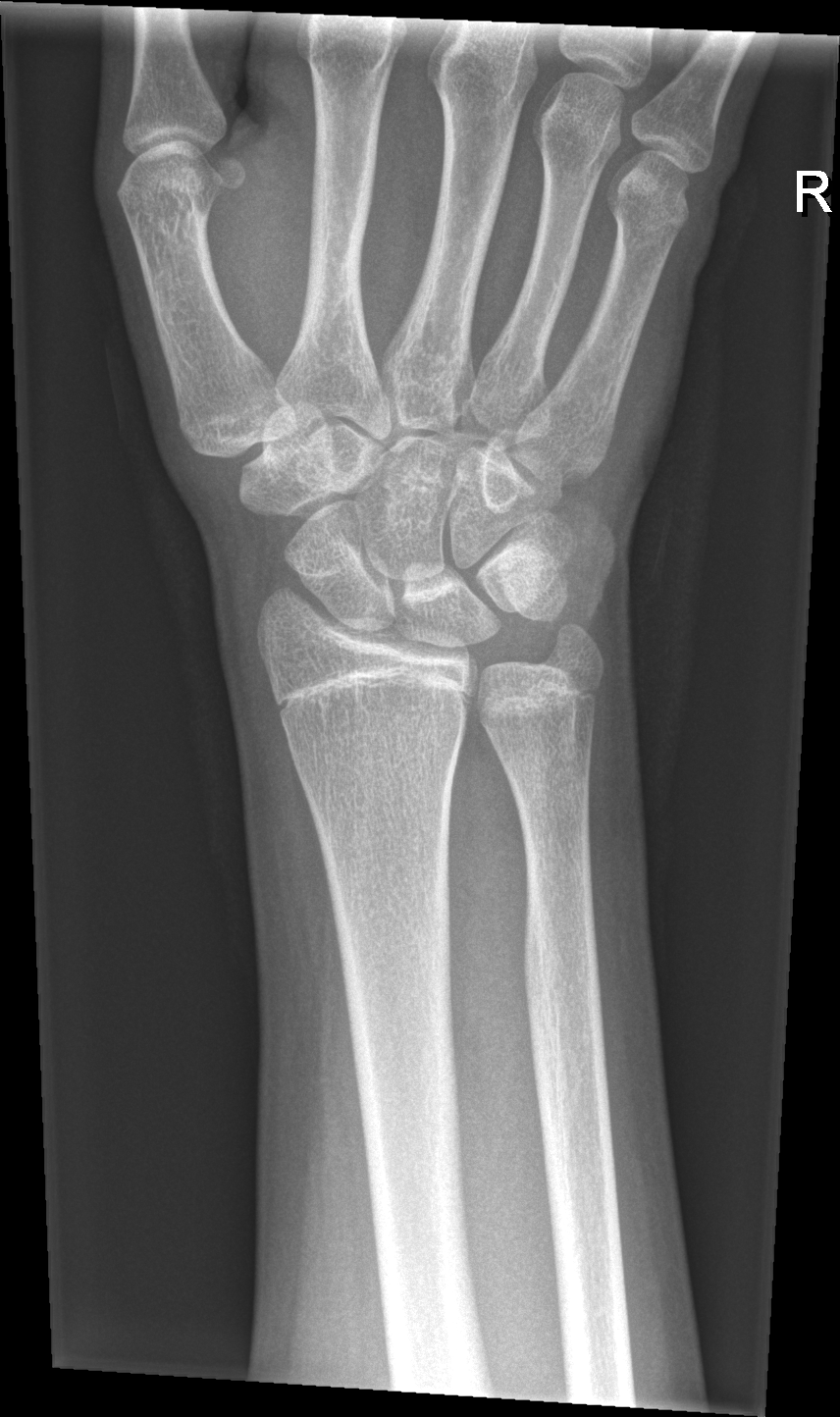
Frontal projection | R wrist XR | 840 x 1417 px
No Fx annotated.